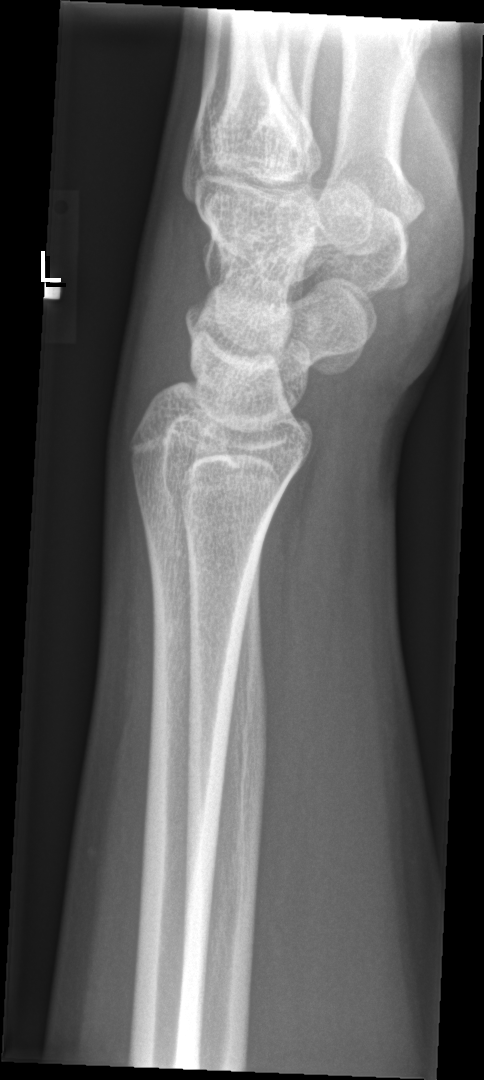
Left plain radiograph of the wrist | lat.
Q: Any fracture seen?
A: No fracture annotation